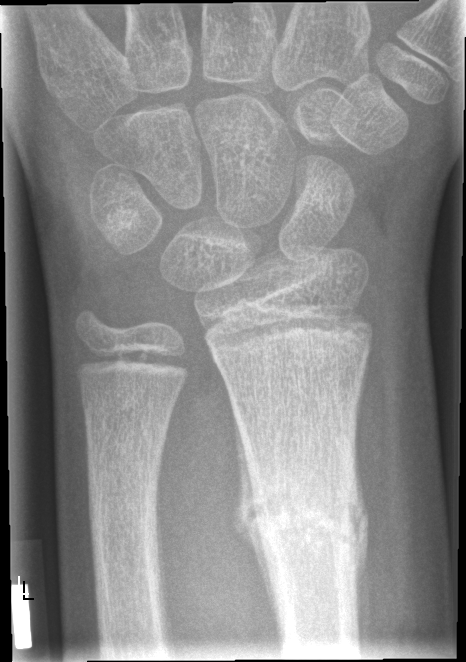
Frontal view · left wrist X-ray · 466 by 662 pixels
FINDINGS — AO code 23-M/2.1. Periosteal new bone: (left=234, top=420, right=278, bottom=632); (left=349, top=472, right=369, bottom=655). Reduced bone mineral density. One fracture at (left=237, top=464, right=369, bottom=575).